Right wrist XR; AP projection; 573 by 1012 pixels
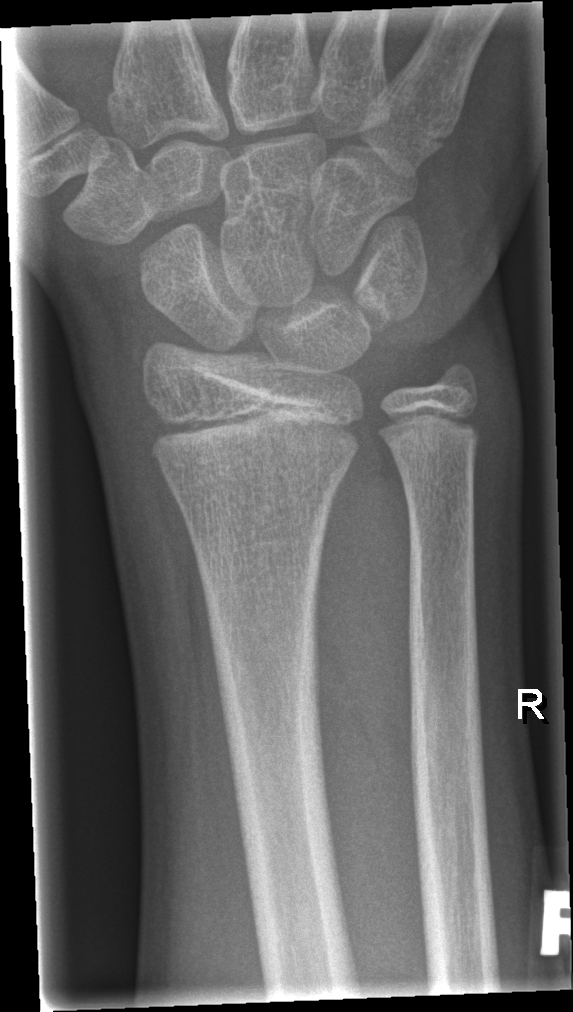
FINDINGS: Fracture: present but not clearly seen in this view.